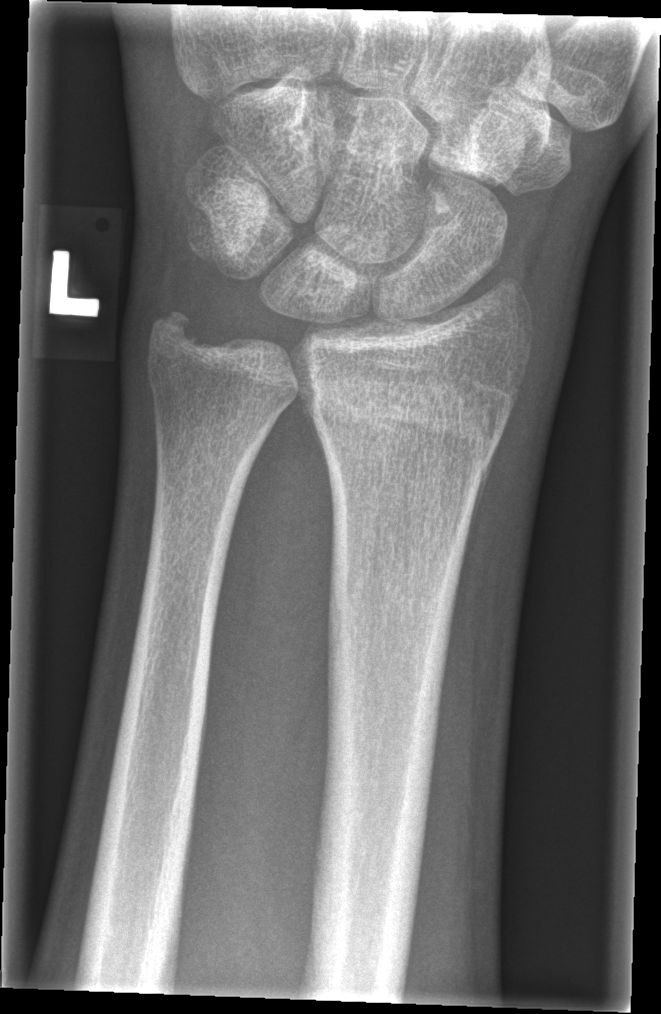

Left wrist radiograph; PA view; age 18 y, boy
Findings: (pixel coordinates, top-left origin, xyxy) Fracture classified AO/OTA 23r-M/3.1; 23u-E/7. Fracture: 297 371 517 483
  144 302 213 366. Periosteal thickening identified at 455 434 502 606. Reduced bone mineral density.